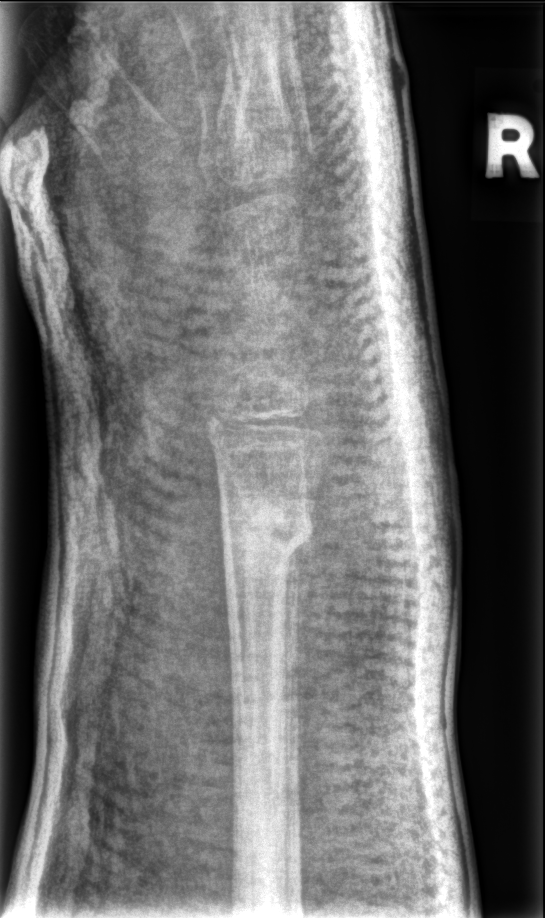

Lateral projection; R wrist plain film; age 7.4 y, male; cast present; Siemens
Fx identified at (left=216, top=483, right=322, bottom=583). AO code 23r-M/2.1; 23u-M/3.1.